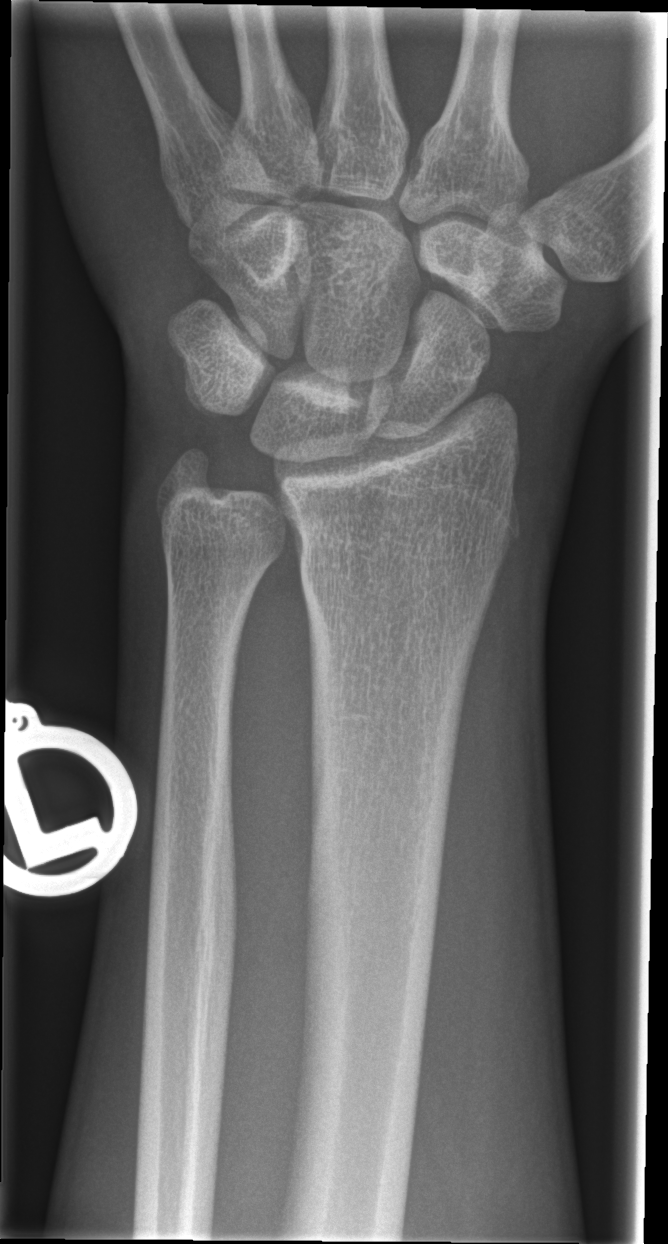
Frontal | left pediatric wrist radiograph | age 15.8 y, boy | Siemens:
{
  "fracture": "none labeled"
}